Rt wrist X-ray · lat view · detector: Siemens:
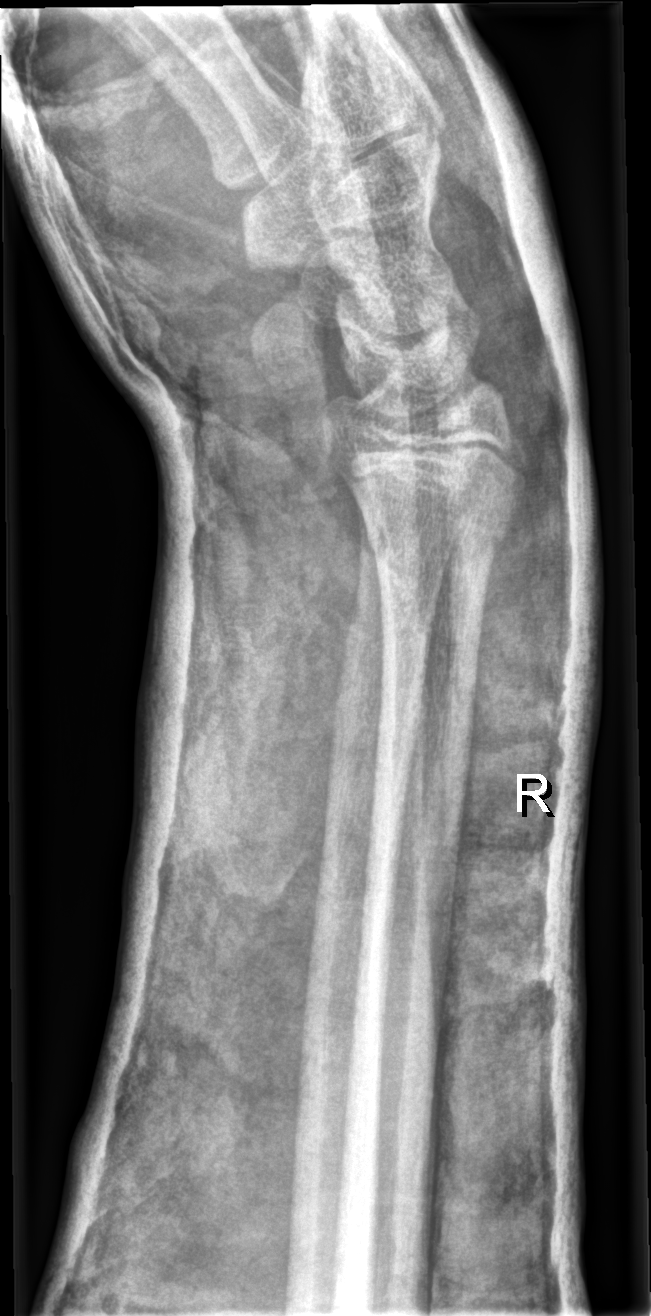

Q: What is the AO/OTA classification?
A: Fracture classified AO/OTA 23r-M/3.1; 23u-E/7
Q: Is there a fracture?
A: Fx identified at (left=353, top=485, right=526, bottom=575)